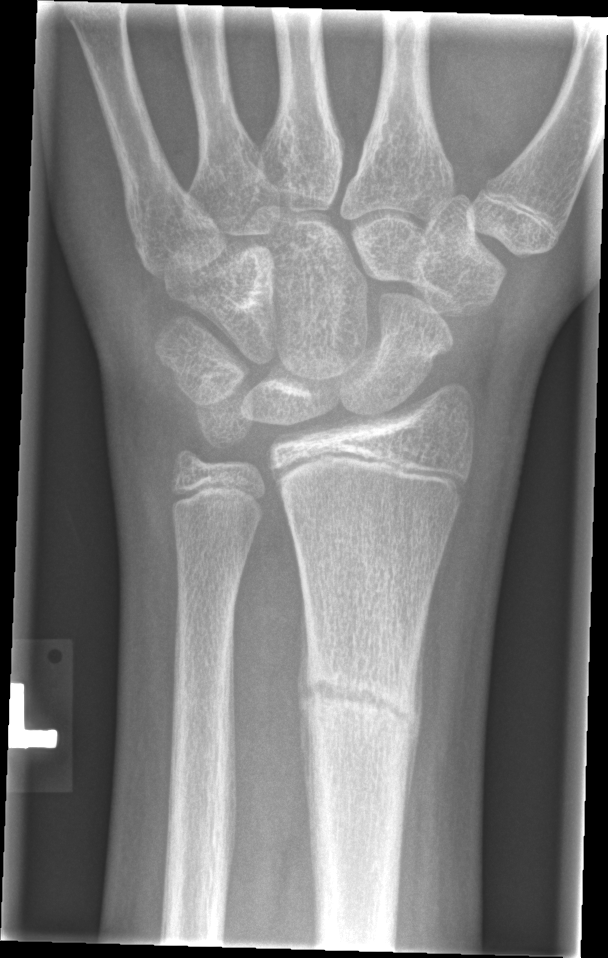
Lt pediatric wrist radiograph, PA —
(coordinates are [x1, y1, x2, y2] in image pixels)
Periosteal thickening: 2 @ [x1=403, y1=600, x2=430, y2=842], [x1=297, y1=583, x2=317, y2=898]
AO/OTA: 23r-M/3.1
Fracture: 1 @ [x1=296, y1=656, x2=422, y2=757]